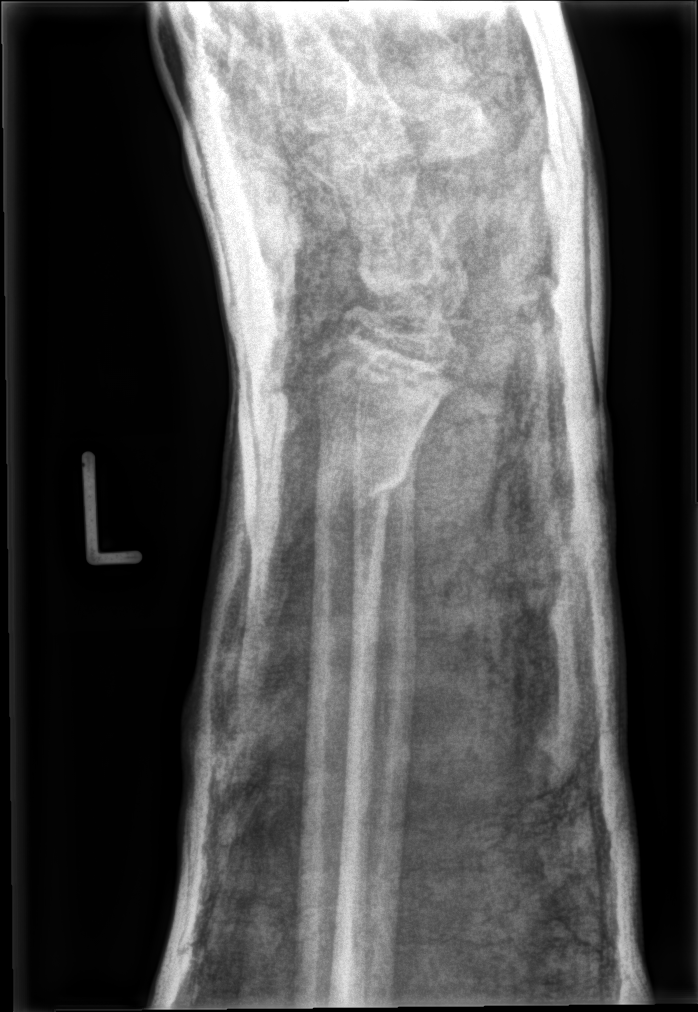

Lateral · L pediatric wrist radiograph · 11.5y F · cast in situ · 698 by 1012 pixels:
- Boxes as x1,y1,x2,y2 (top-left / bottom-right, pixel units).
- Fx identified at [x1=311, y1=460, x2=413, y2=514].